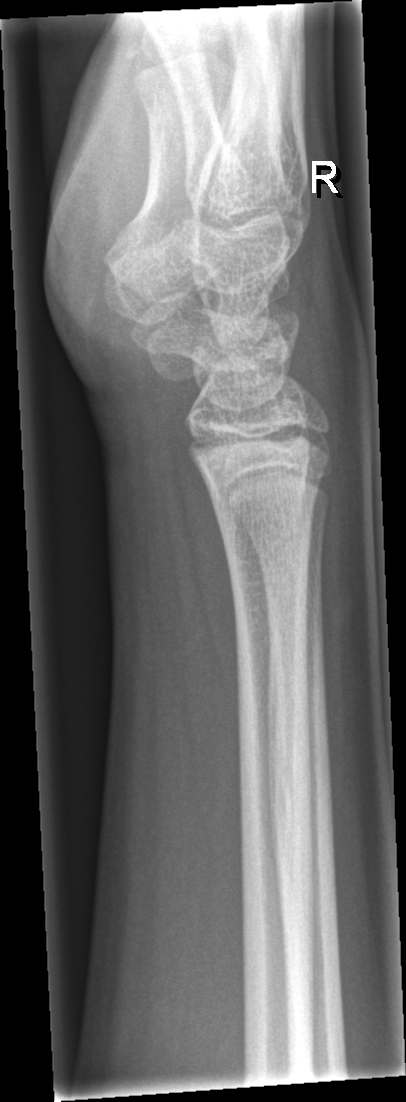

Lat projection · Rt wrist radiograph · 11.8-year-old female · presentation radiograph
Q: Any fracture seen?
A: No fracture annotation